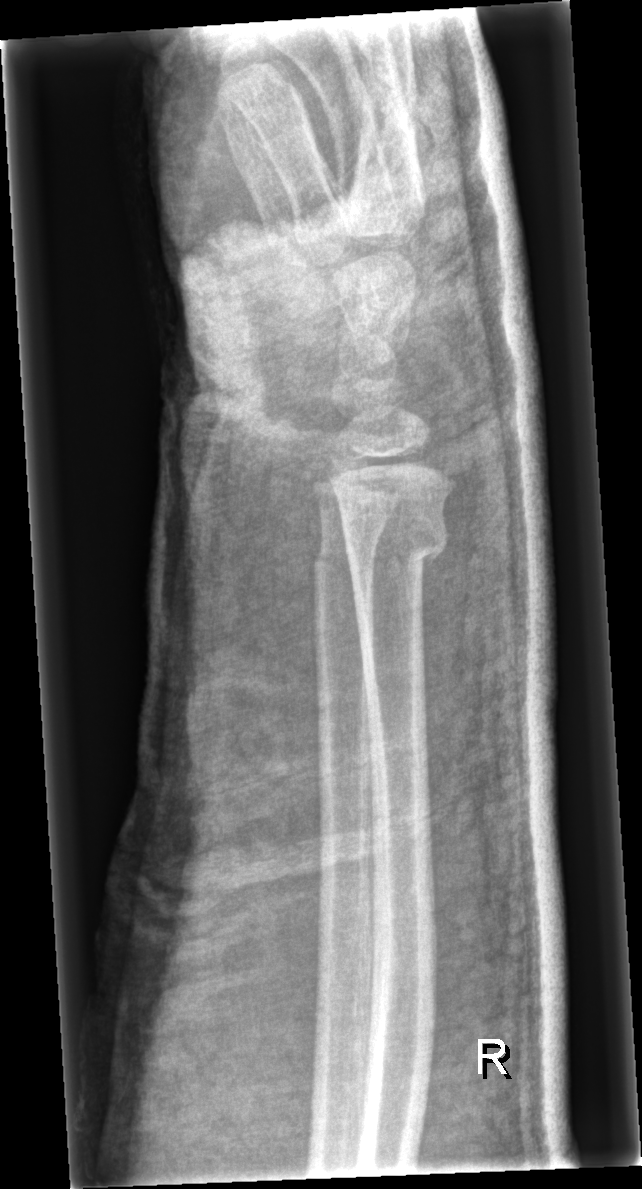
Lateral view; right wrist pediatric wrist radiograph; age 6.8 y, male; imaged through cast; 642x1189:
- Fracture classified AO/OTA 23-M/2.1; 23u-E/7.
- Fractures — <345,509>-<450,585>, <308,525>-<385,592>.